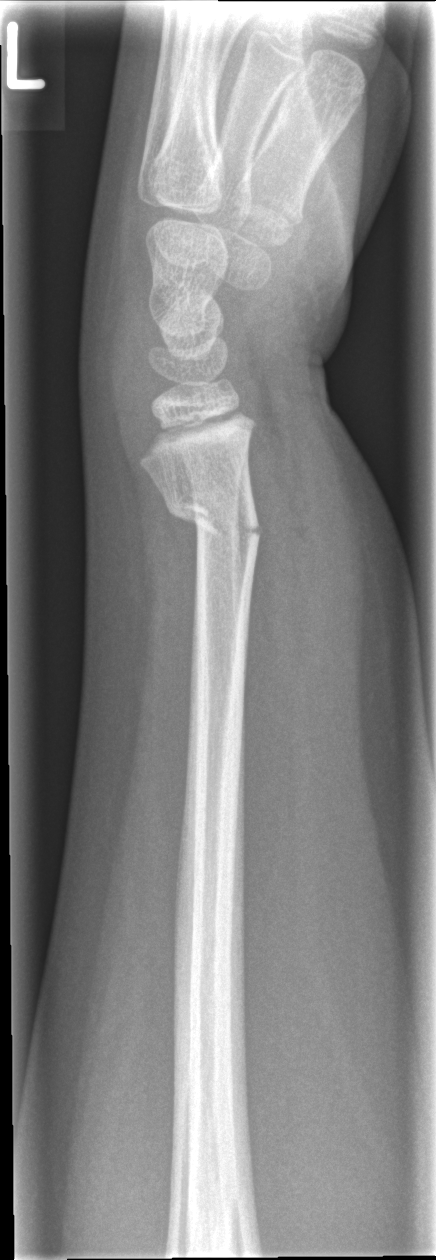 Lat projection, left plain radiograph of the wrist, age 7.1 y, female, image width 62.8 mm, 436 by 1260 pixels
Fx identified at [160, 481, 266, 555]. AO/OTA classification: 23r-M/3.1. One pronator quadratus fat-pad sign at [243, 429, 306, 798].